Left wrist radiograph, AP projection, 10.9-year-old boy, in cast:
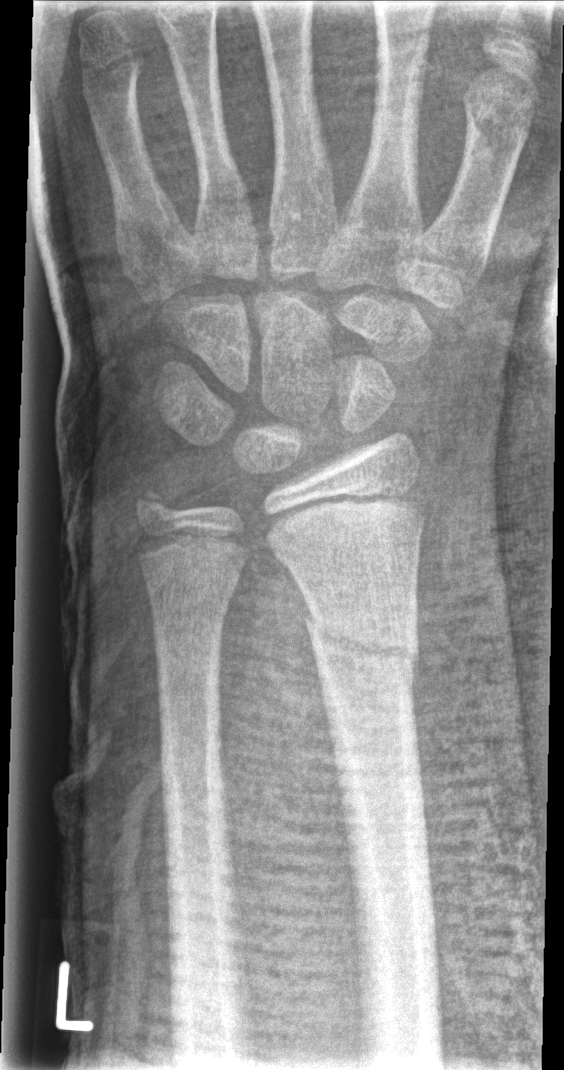 Q: AO code?
A: Fracture classified AO/OTA 23r-M/3.1; 23u-E/7
Q: Locate any fractures.
A: Bone fracture identified at (left=302, top=603, right=422, bottom=697), (left=127, top=480, right=180, bottom=534)